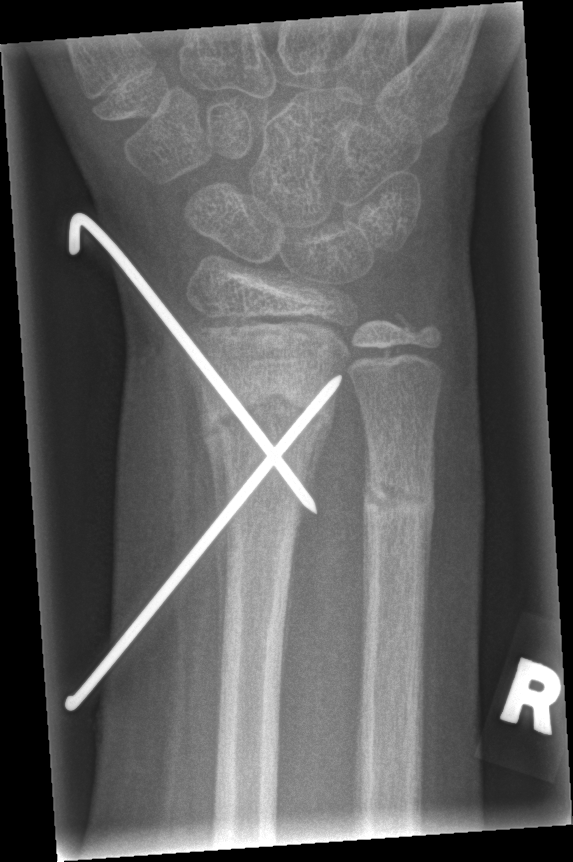 Right wrist X-ray · posteroanterior · age 9.3 y, girl · follow-up study
Periosteal thickening: 184,360,226,513 | 215,522,231,707.
Fracture classified AO/OTA 23-M/3.1; 23u-E/7.
Reduced bone mineral density.
Fx — 200,371,337,455; 361,462,435,527; 388,298,447,352.
Metallic implant: 66,212,342,711.